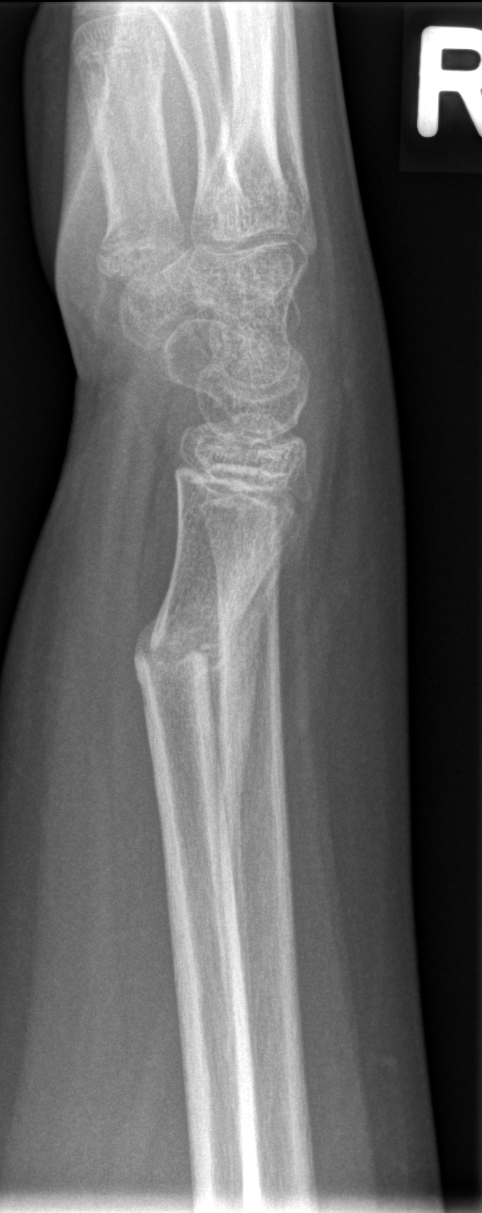
Lateral | Rt pediatric wrist radiograph.
periosteal thickening = 1 @ (200, 527, 301, 1059)
bone fracture = (121, 621, 245, 699)
AO/OTA = 23r-M/3.1; 23u-M/2.1; 23u-E/7